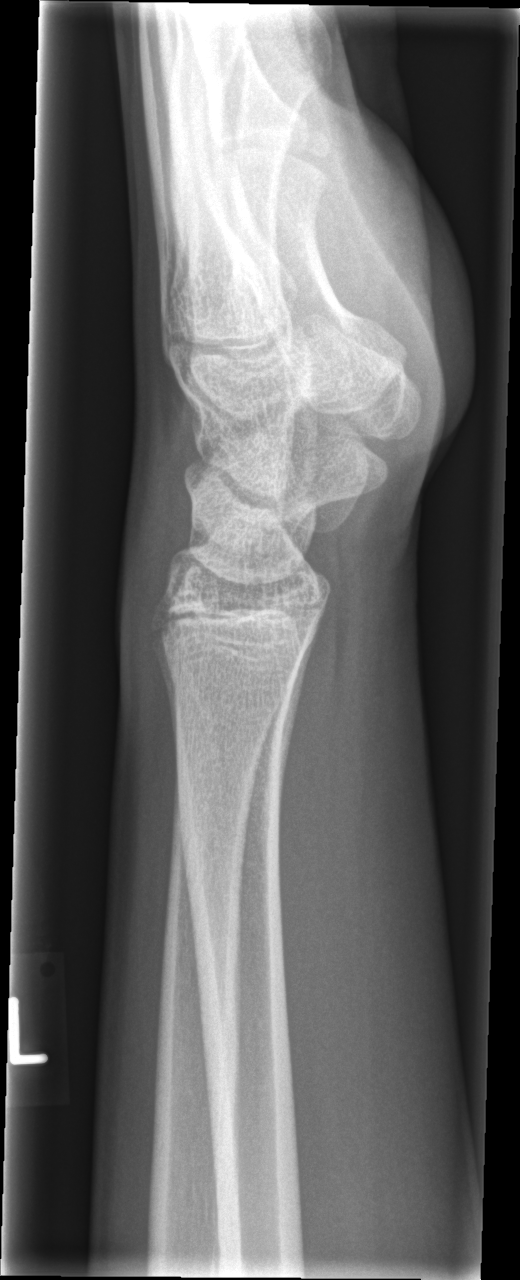
Lt wrist plain film; lat; presentation radiograph; 520 by 1280 pixels:
Q: Fracture present?
A: No fracture bounding box